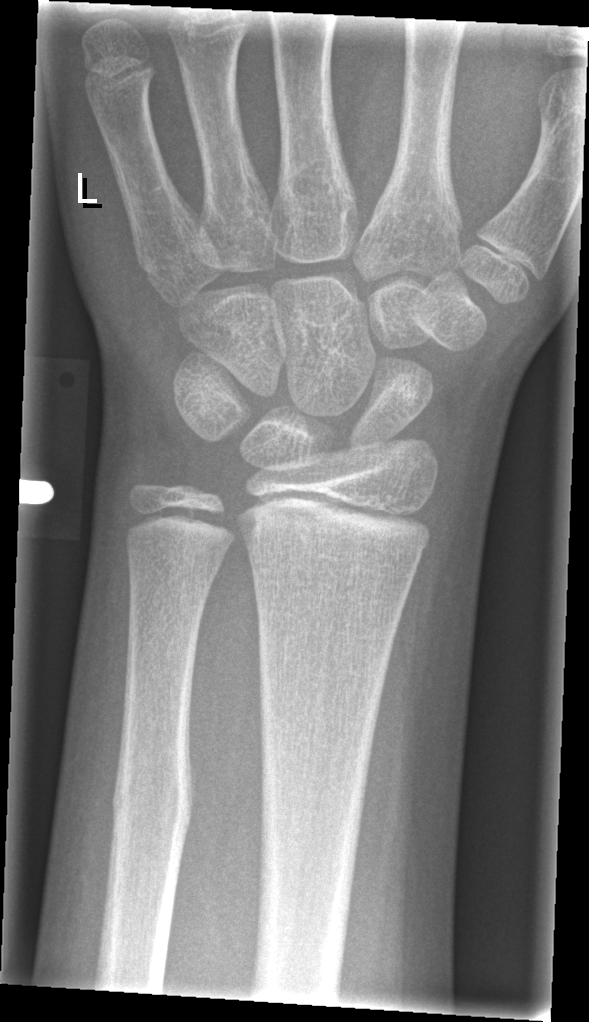

Left wrist plain radiograph of the wrist · AP projection · index exam · image 84.8 mm wide
AO/OTA classification: 22u-D/1.1. Fx — [x1=106, y1=769, x2=194, y2=859].